Lt pediatric wrist radiograph | frontal view | 6.9-year-old male | presentation radiograph | image 80.6 mm wide
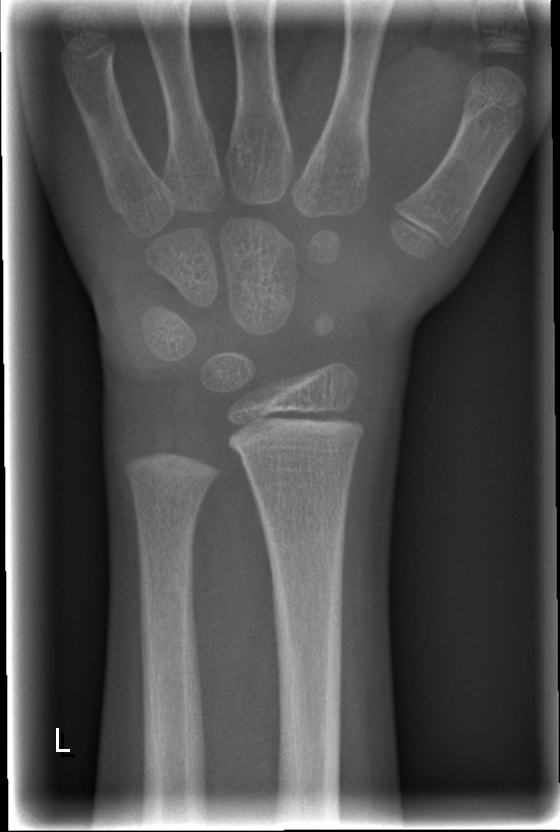 FINDINGS: No fracture bounding box.